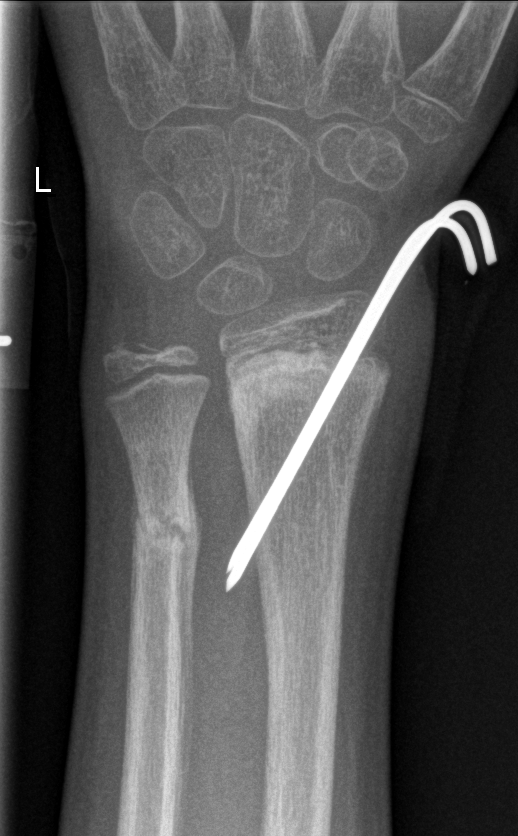
AP projection | Lt wrist radiograph | age 11.7 y, boy | follow-up.
Hardware = [x1=223, y1=196, x2=496, y2=594]
AO classification = 23r-E/2.1; 23u-M/3.1; 23u-E/7
Osteopenia = present
Fracture = 3 @ [x1=220, y1=338, x2=397, y2=477]; [x1=126, y1=469, x2=205, y2=616]; [x1=95, y1=325, x2=166, y2=372]